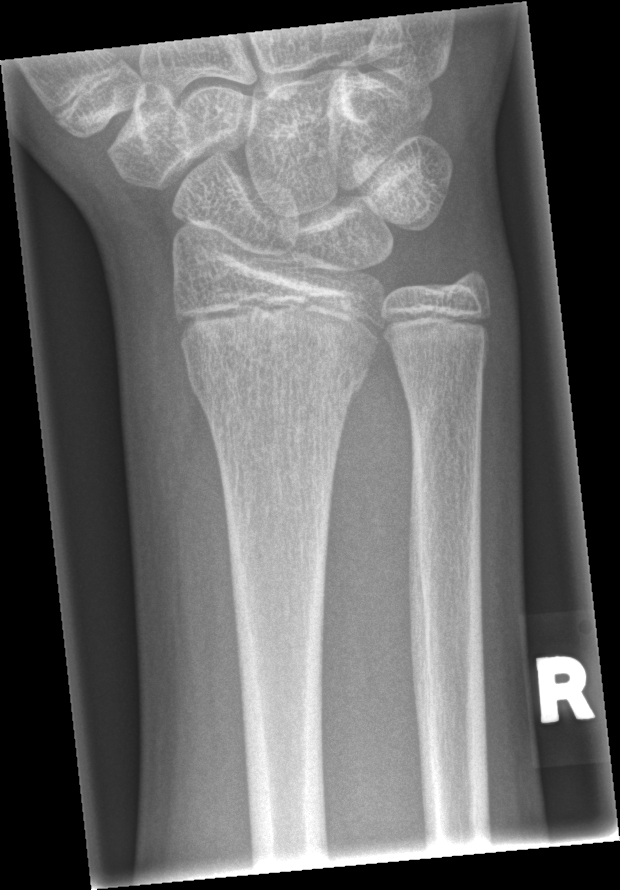 R plain radiograph of the wrist · frontal projection · 12.3y F:
- Coordinates are [x1, y1, x2, y2] in image pixels.
- One bone fracture at (183, 322, 375, 411).